R wrist radiograph · frontal · male, 4.5 yo · follow-up · 545 by 602 pixels —

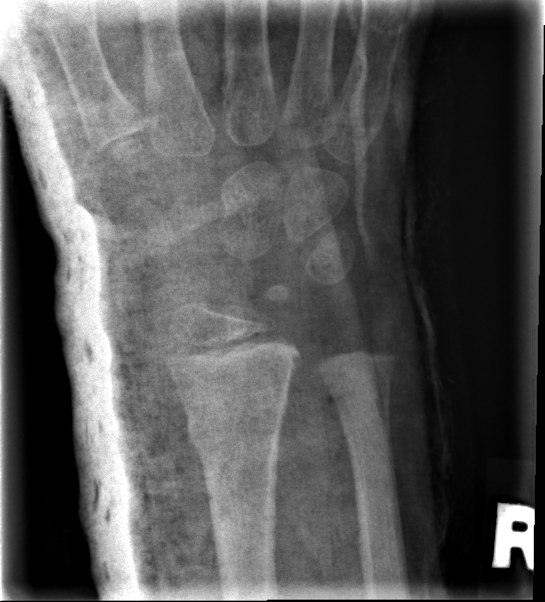
Findings: Fx identified at 182 401 288 462.